PA projection · right wrist radiograph · in cast.
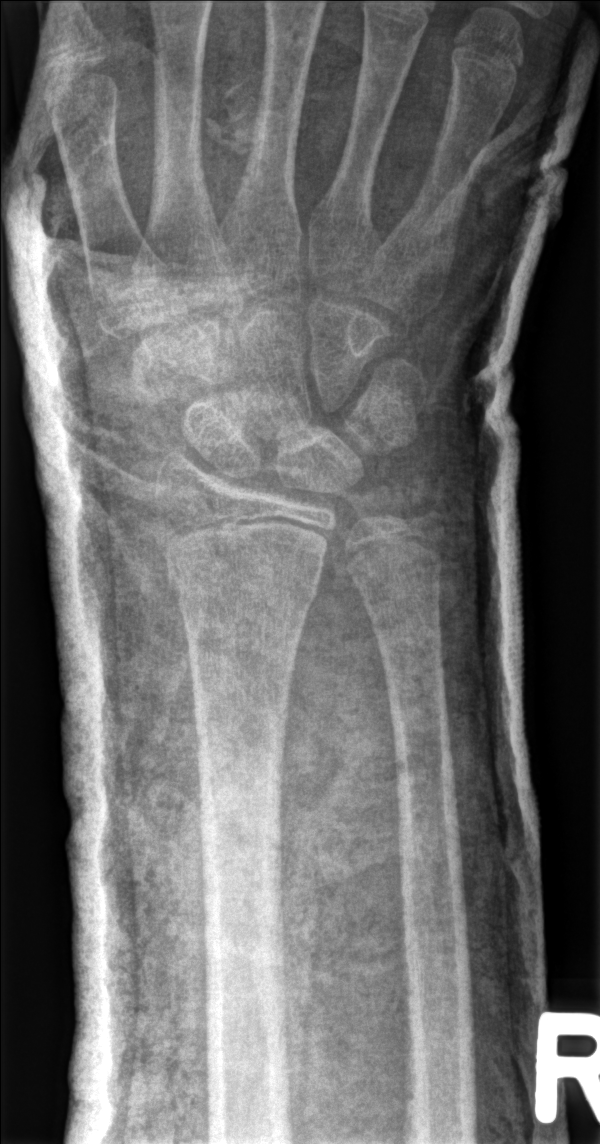 (boxes as x1,y1,x2,y2 (top-left / bottom-right, pixel units))
Fracture = 1 @ 162 542 326 616
AO/OTA = 23r-M/2.1; 23u-E/7